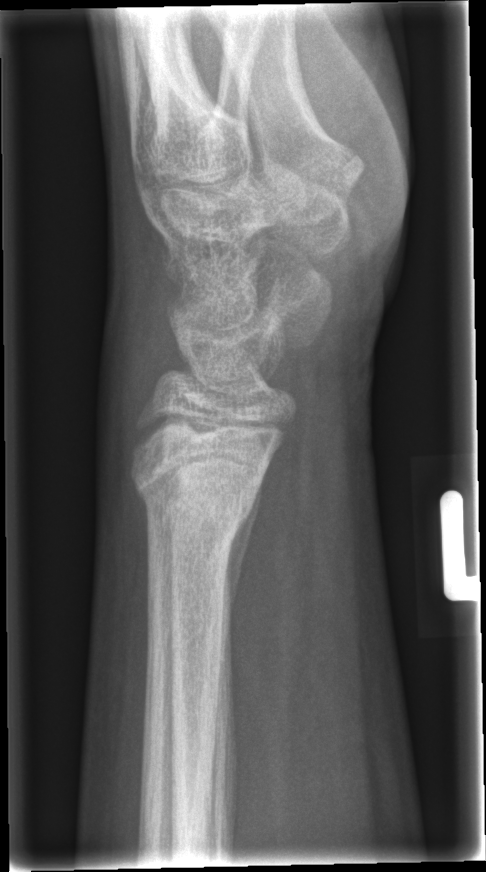
Left wrist radiograph | lateral projection | 13.1y F | acquired on Siemens
bone fracture: (127, 450, 263, 547)
osteopenia: present
AO classification: 23r-M/2.1
periosteal thickening: (221, 469, 267, 642)